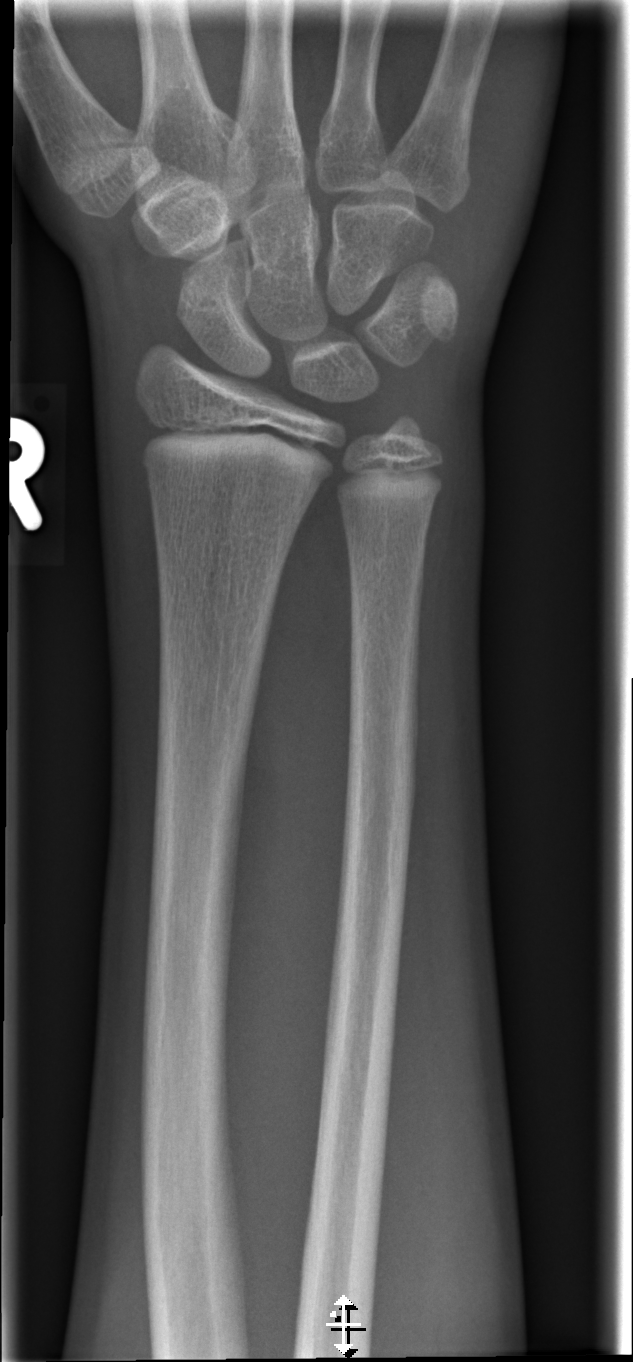
AP; right wrist radiograph; age 13.4 y, male; index exam —
Findings: Fracture: none labeled.